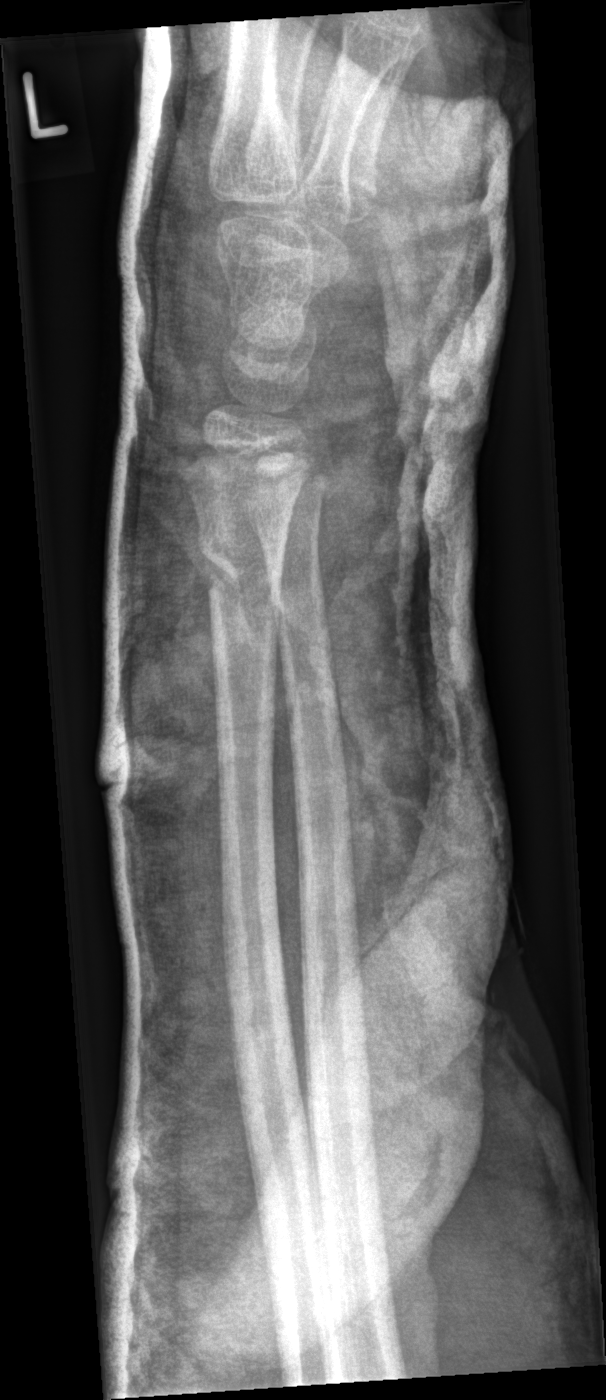

L wrist plain film, male, 8 yo, follow-up, cast in situ, acquired on Siemens, 87.3 mm image width:
(pixel coordinates, top-left origin, xyxy)
Bone fracture: 1 @ (193, 535, 287, 628)